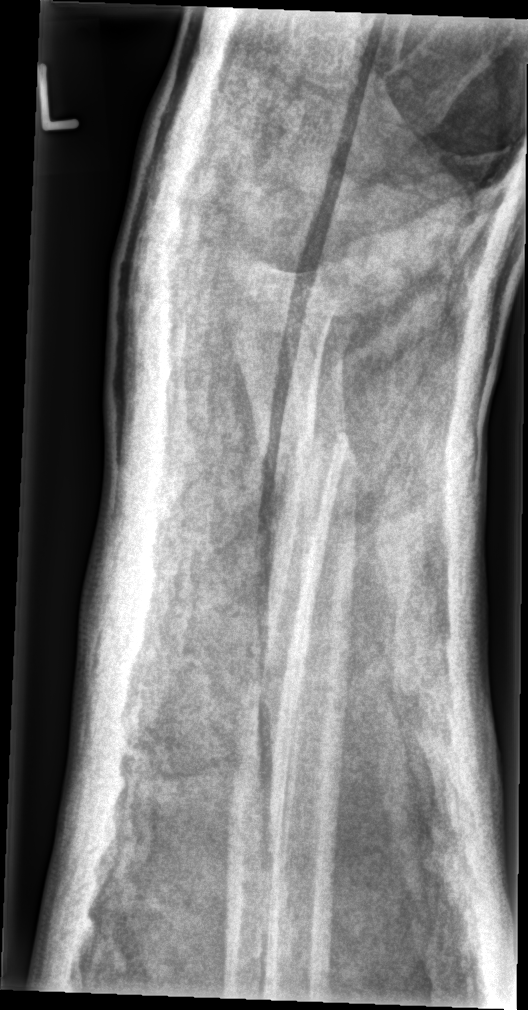 Lt pediatric wrist radiograph | lat | age 5.8 y, male | cast present | acquired on Siemens | 76.0 mm image width
(pixel coordinates, top-left origin, xyxy)
Fx: 1 @ 249,424,351,477